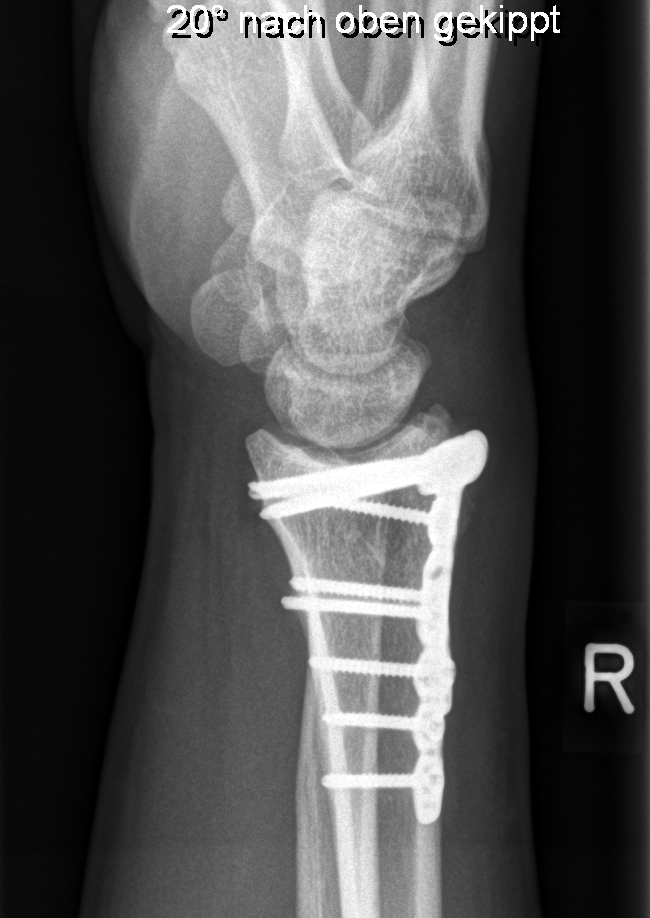

Rt wrist plain film · lat · follow-up study.
(boxes as x1,y1,x2,y2 (top-left / bottom-right, pixel units))
Q: Any metal present?
A: One hardware at [x1=247, y1=427, x2=492, y2=827]
Q: Any fracture seen?
A: Fx present but not clearly seen in this view